Lat projection; Rt wrist XR; age 12 y, boy:
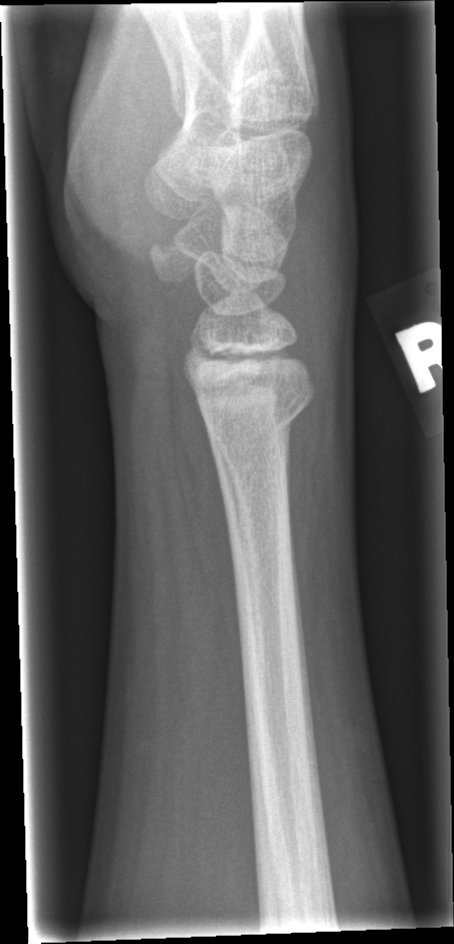
Fx — bbox(195, 373, 316, 457).